Lateral · right wrist plain film · cast present: 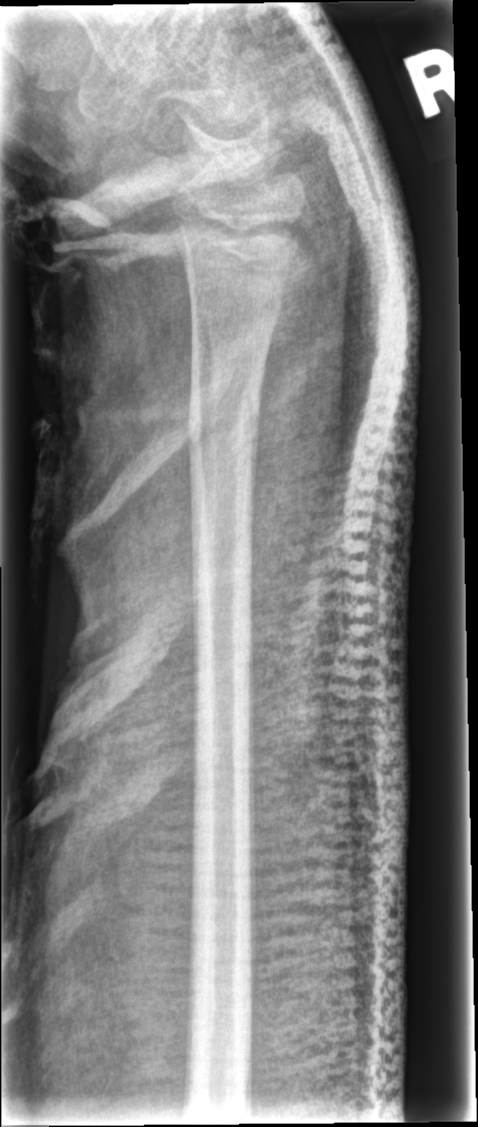
fracture: 1 @ [184, 377, 264, 474]
ao: 23r-M/3.1; 23u-E/7